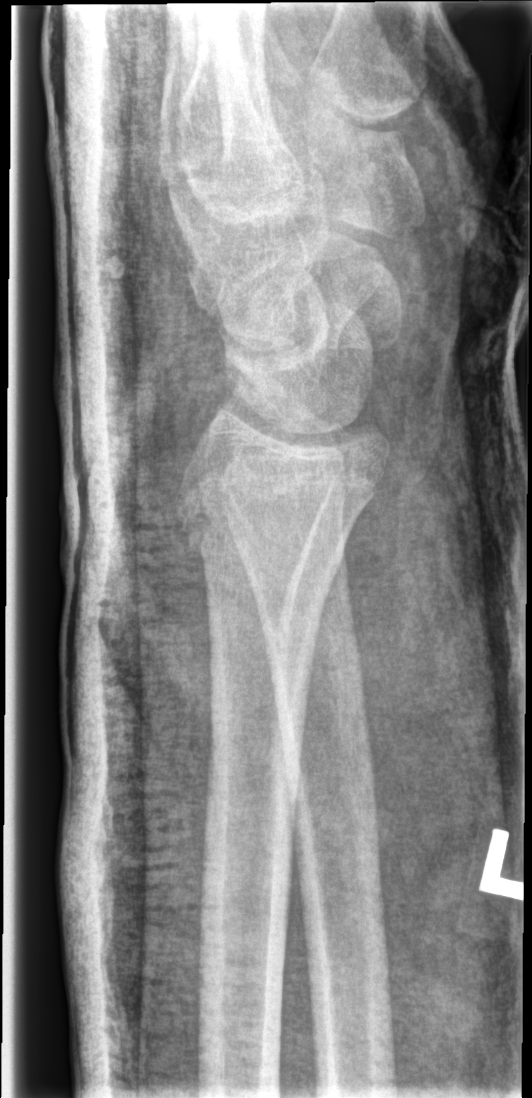
Lateral projection; L wrist XR; pediatric patient (boy, age 17) —
• Bone fracture — [x1=169, y1=487, x2=357, y2=584].
• AO/OTA classification: 23r-M/3.1; 23u-E/7.